Rt wrist plain film, lateral projection, 9.8-year-old female. 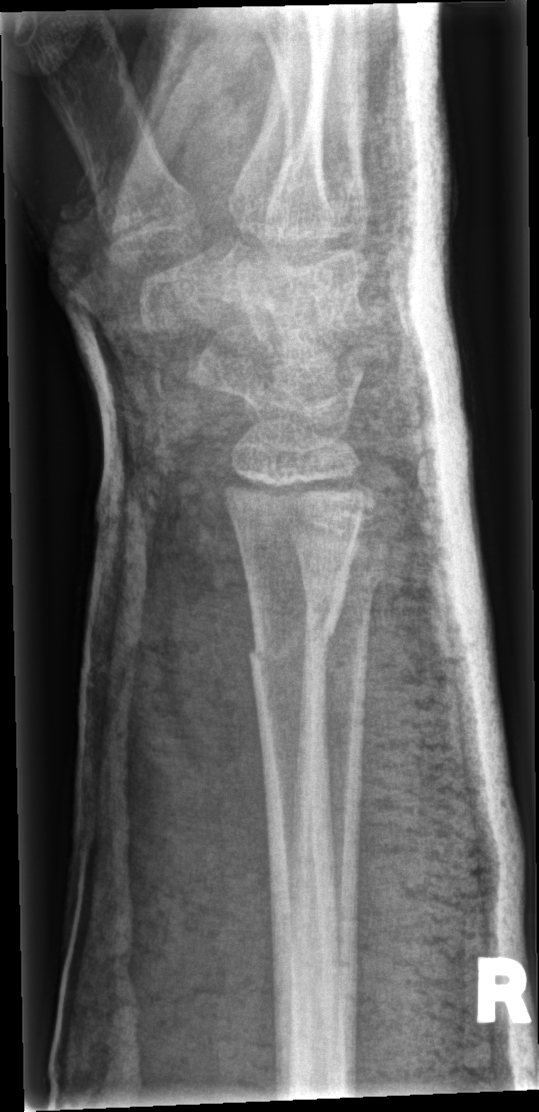
{
  "fracture": "2 @ <245,610>-<341,679> <300,556>-<390,604>",
  "ao": "23r-M/3.1; 23u-M/2.1"
}